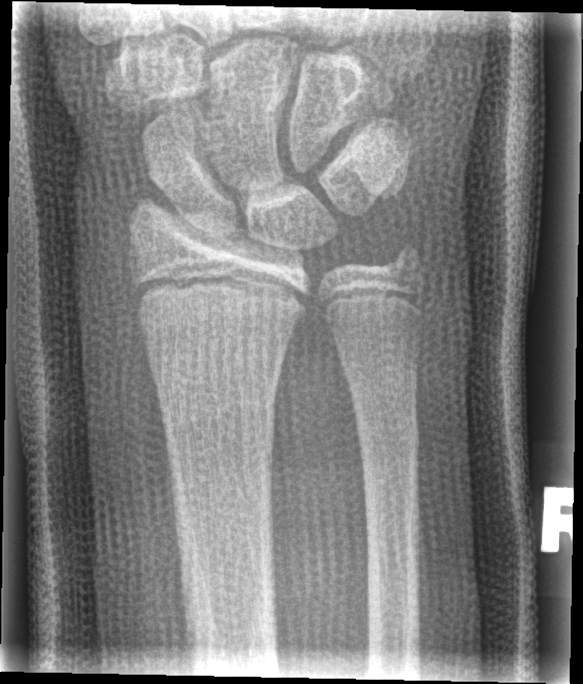 Posteroanterior; Rt pediatric wrist radiograph; cast present; 583 x 684 px
(bounding boxes in image-pixel xyxy)
Fx: <352,403>-<422,467>
AO/OTA: 23r-E/2.1; 23u-M/2.1